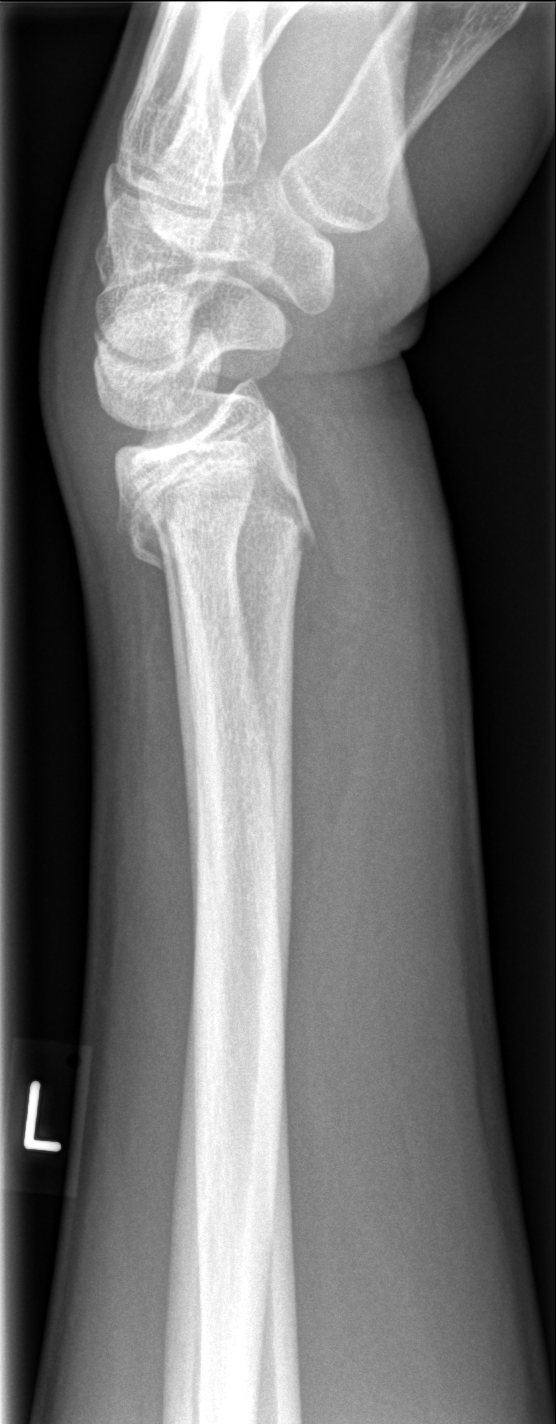
Left wrist X-ray, lateral projection, initial study
- One fracture at [109, 460, 325, 576].
- Pronator sign — [287, 438, 371, 922].